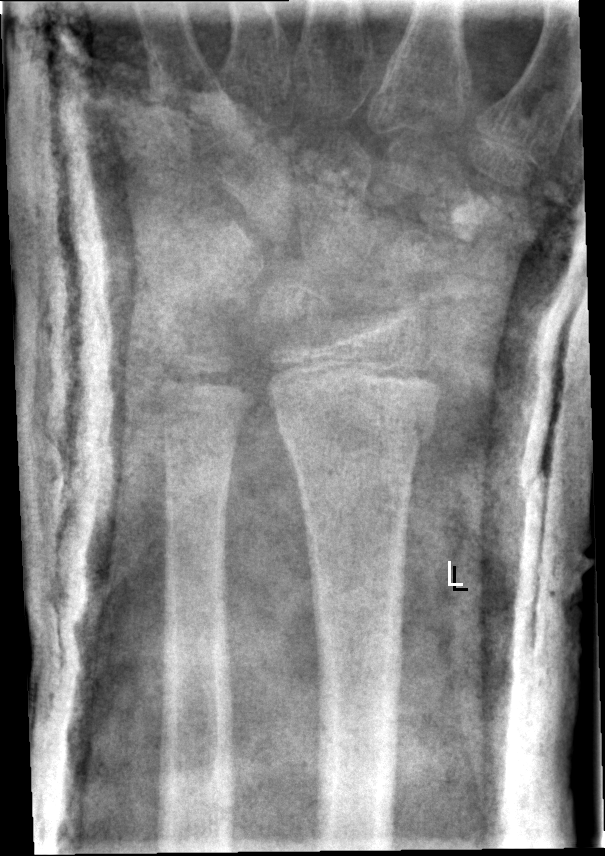 Left wrist plain film · PA projection · male, 10.6 yo · follow-up · in cast —
{"fracture": "260 362 449 461"}